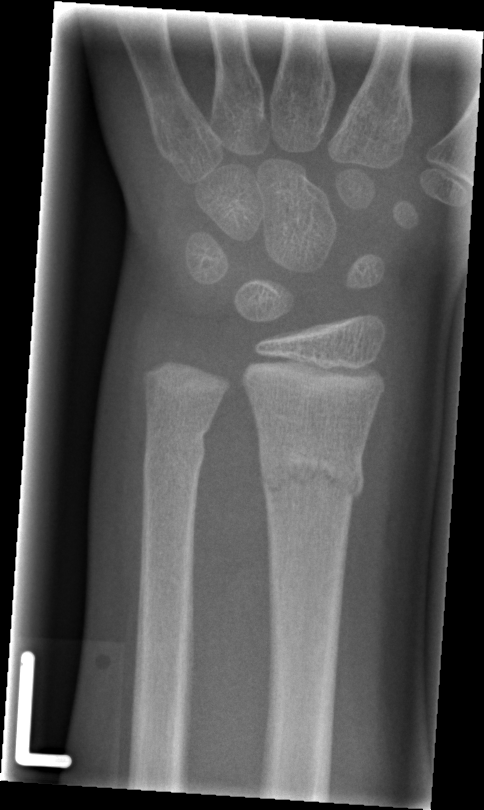
Left pediatric wrist radiograph · frontal view · age 5.8 y, girl.
AO code: 23r-M/3.1; 23u-M/2.1
Fracture: 2 @ 256 439 369 515; 139 420 212 477